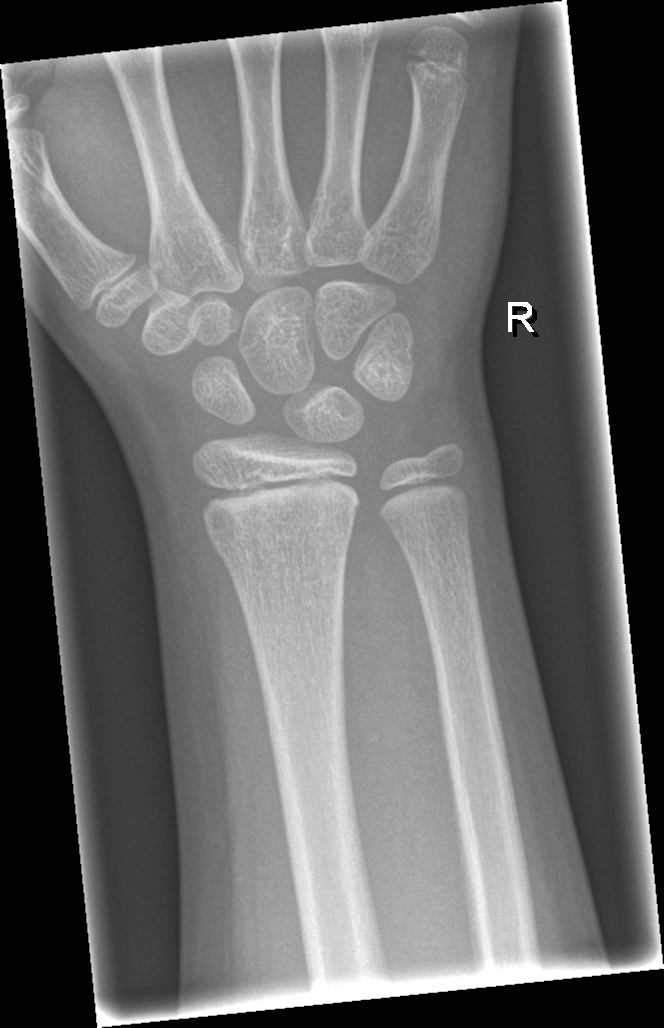

Posteroanterior projection, R wrist radiograph, index exam:
AO classification: 23r-M/2.1
Bone fracture: 1 @ (left=204, top=499, right=359, bottom=568)